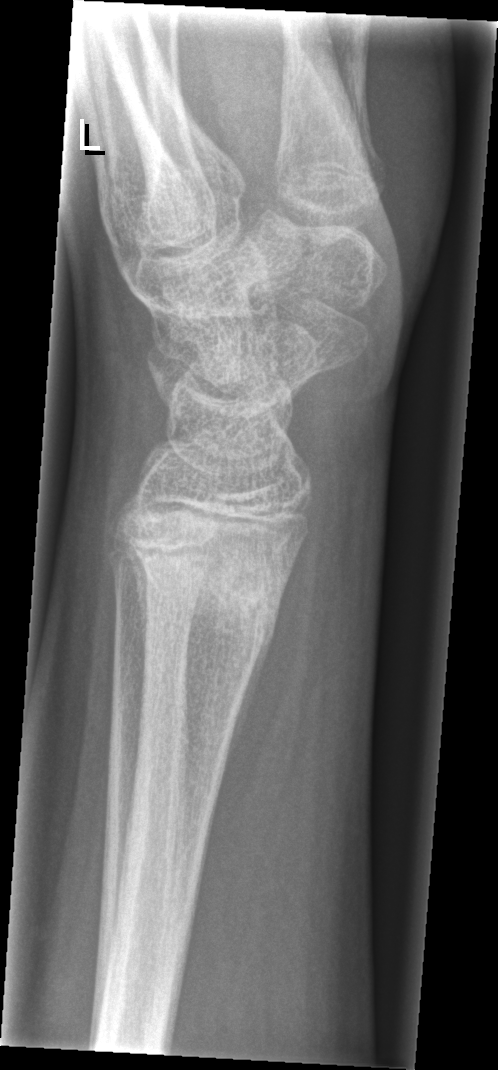

Lateral, Lt wrist X-ray —
FINDINGS: (boxes as x1,y1,x2,y2 (top-left / bottom-right, pixel units)) AO/OTA classification: 23r-M/3.1. One bone fracture at (left=116, top=493, right=299, bottom=637). Periosteal new bone — (left=219, top=614, right=278, bottom=796), (left=118, top=532, right=150, bottom=678).